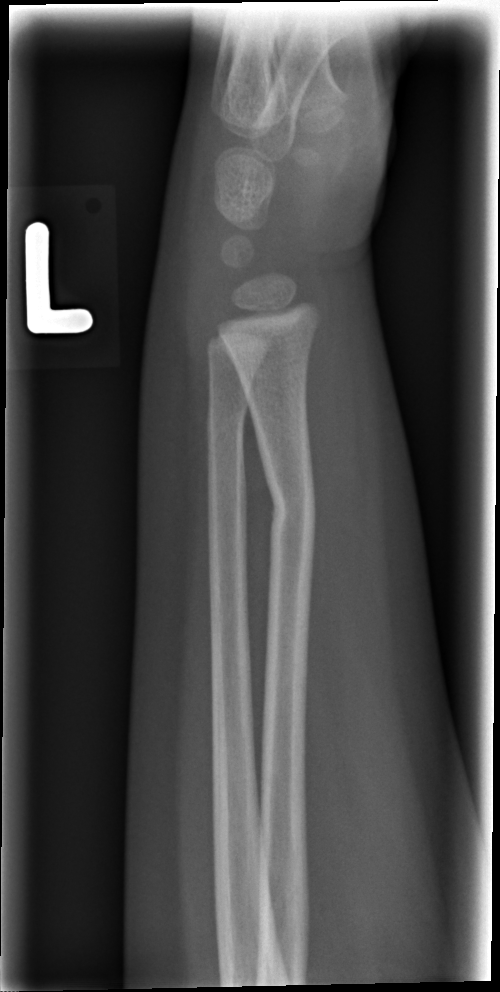

Left wrist plain film; lateral projection; index exam.
Q: What is the AO/OTA classification?
A: AO code 22r-D/2.1; 23u-M/2.1
Q: Is there a fracture?
A: Fx identified at [x1=200, y1=393, x2=253, y2=442] [x1=265, y1=488, x2=319, y2=535]